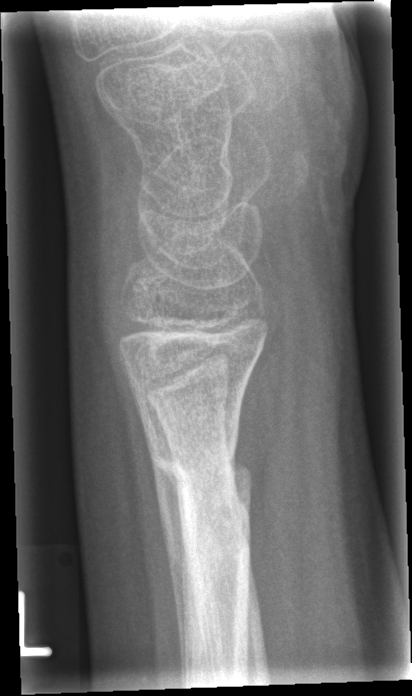 Lateral, left wrist XR, male, 11.6 yo, 412x696.
Findings: AO code 23-M/3.1; 23u-E/7. Fx identified at bbox(150, 444, 255, 509). Osteopenic. Periosteal thickening — bbox(152, 459, 186, 687).